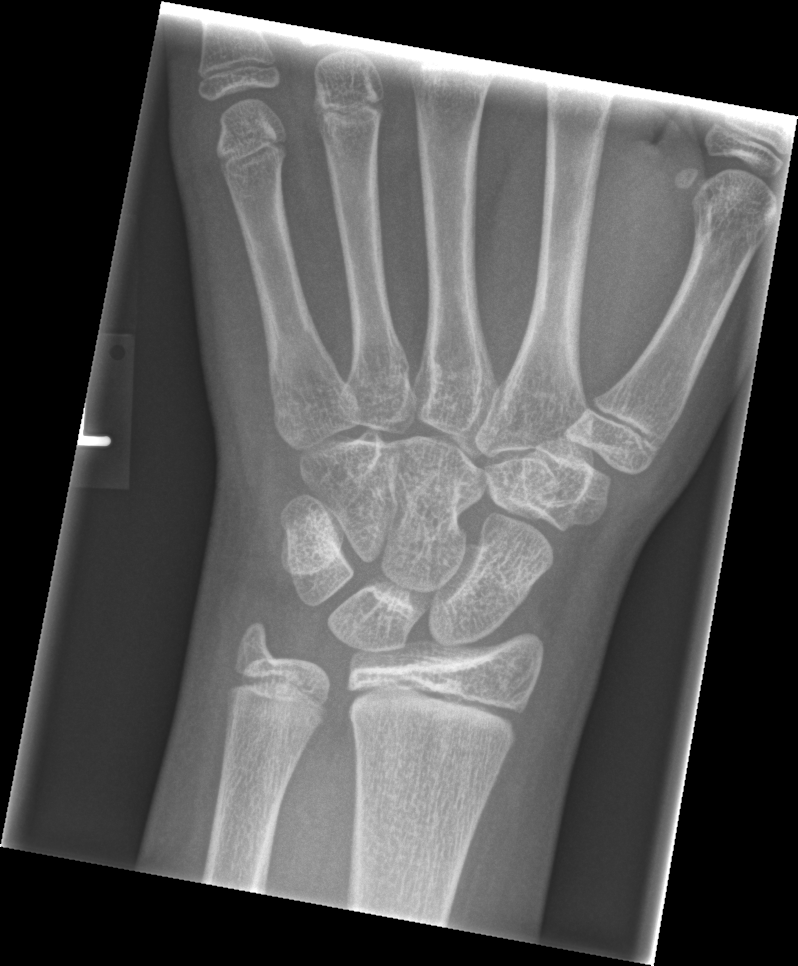
Posteroanterior view; left wrist X-ray; index exam; detector: Siemens —
Q: Any fracture seen?
A: No fracture bounding box